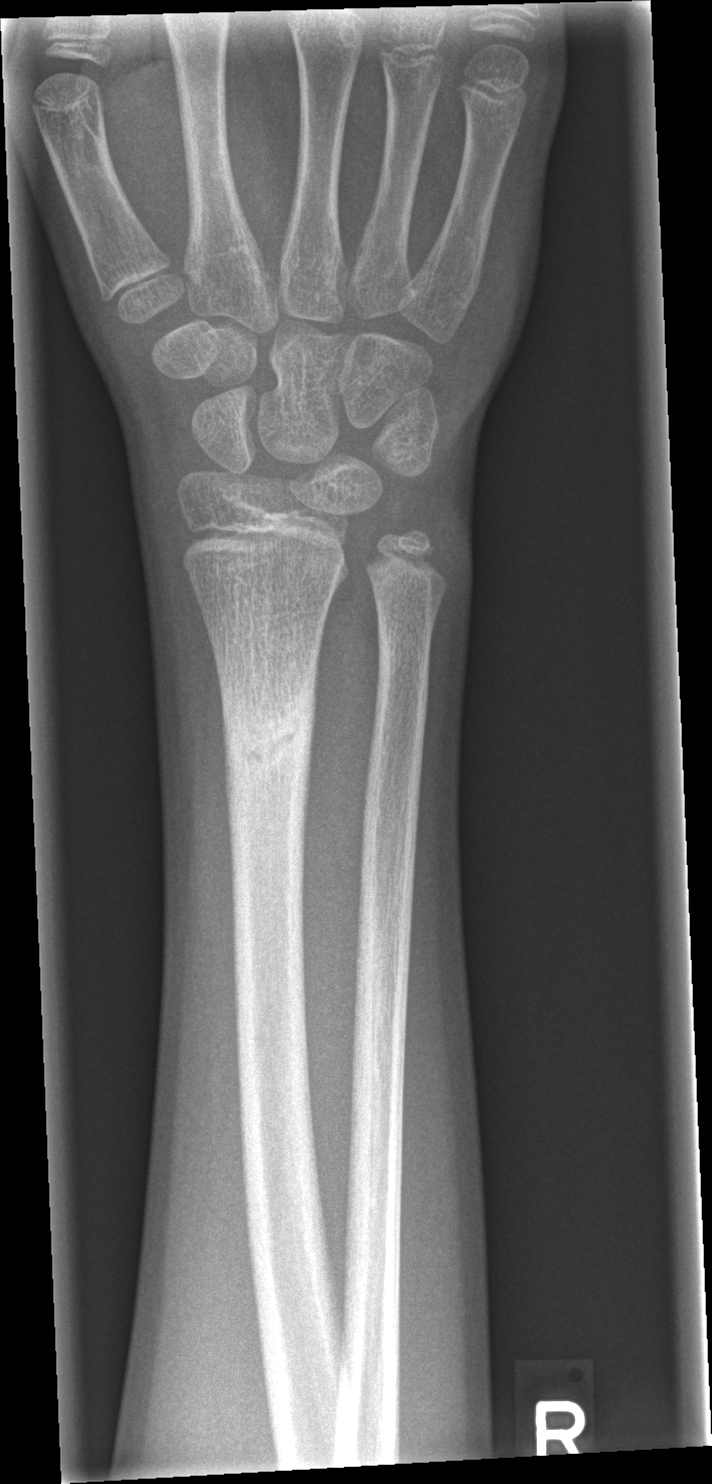

Rt wrist XR | frontal projection | 10.4y M | image 102.5 mm wide —
Coordinates are [x1, y1, x2, y2] in image pixels.
Bone fracture identified at (212, 648, 322, 801).
Fracture classified AO/OTA 23r-M/3.1; 23u-M/2.1.